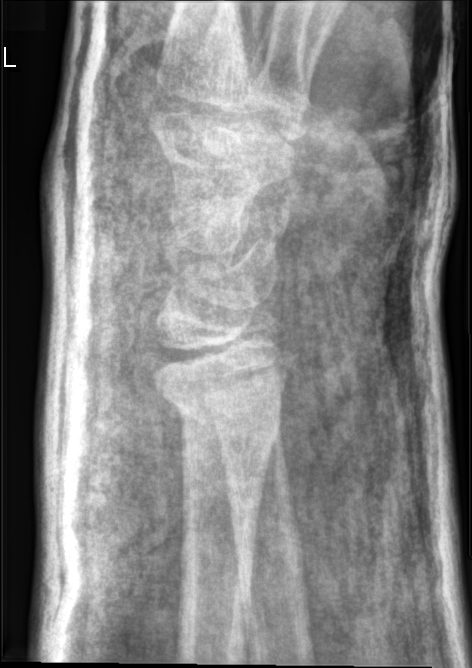 Lateral projection · L wrist X-ray · 11.5-year-old male · imaged through cast —
Fx identified at [x1=154, y1=367, x2=288, y2=460].